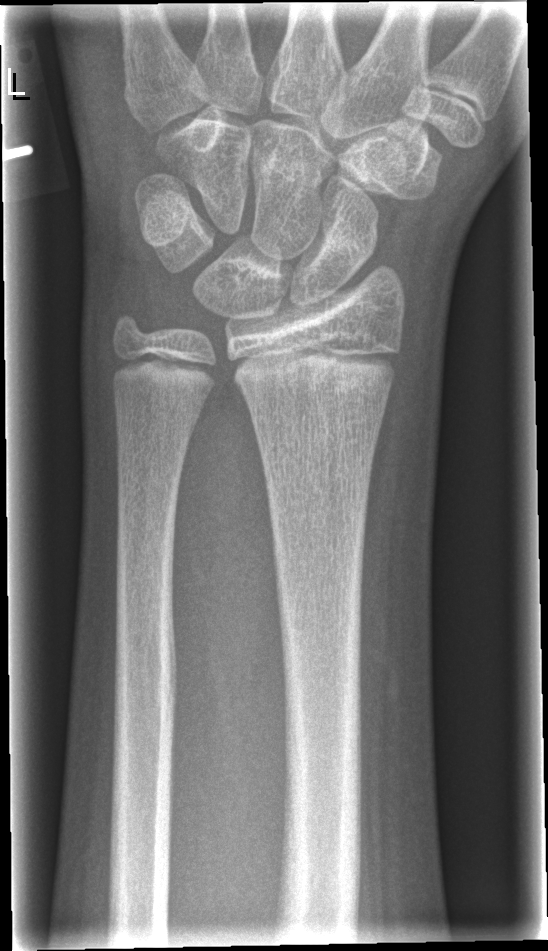

PA/AP view; Lt wrist radiograph; age 12.7 y, female; index exam
Fx = none labeled